Left wrist pediatric wrist radiograph; subsequent exam; in cast; image 90.7 mm wide
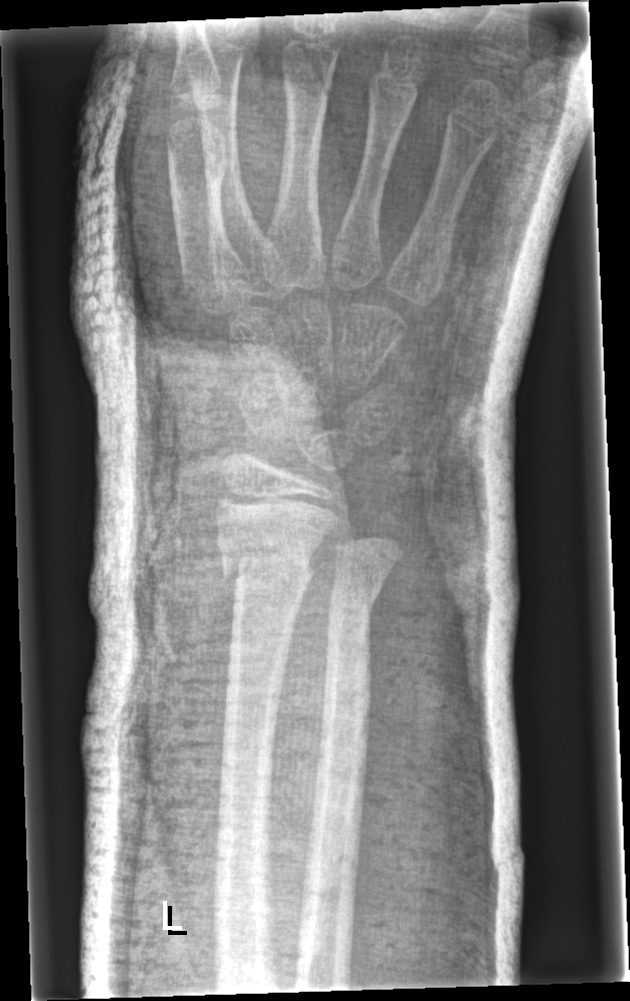
Two fractures at <216,535>-<324,598> <321,564>-<385,631>.